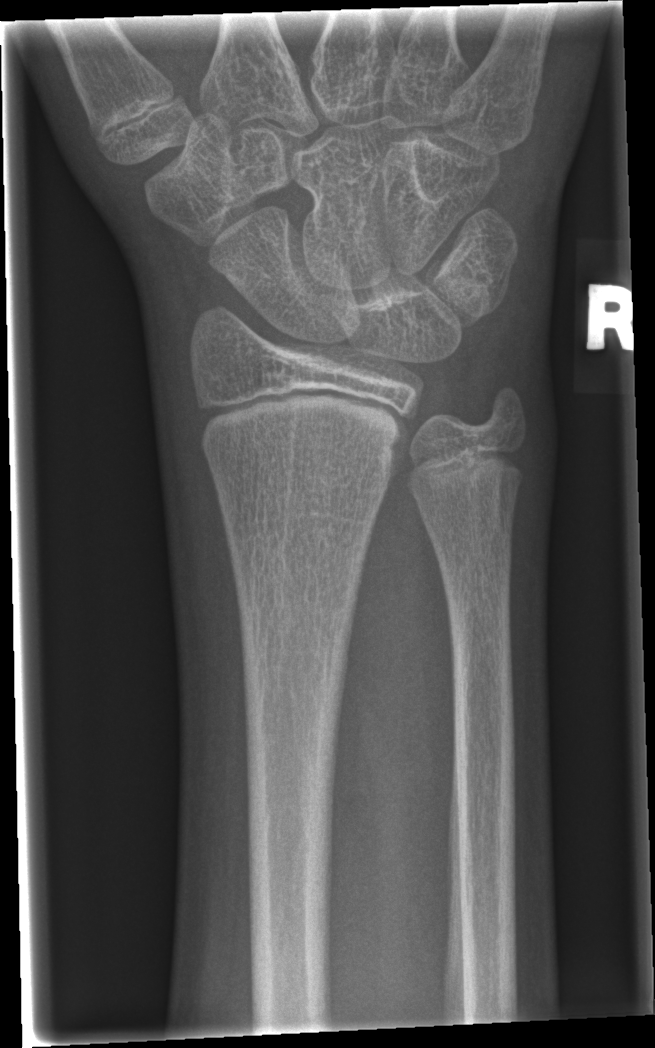

Posteroanterior; R wrist X-ray; age 12.2 y, boy.
• Fracture: none labeled.